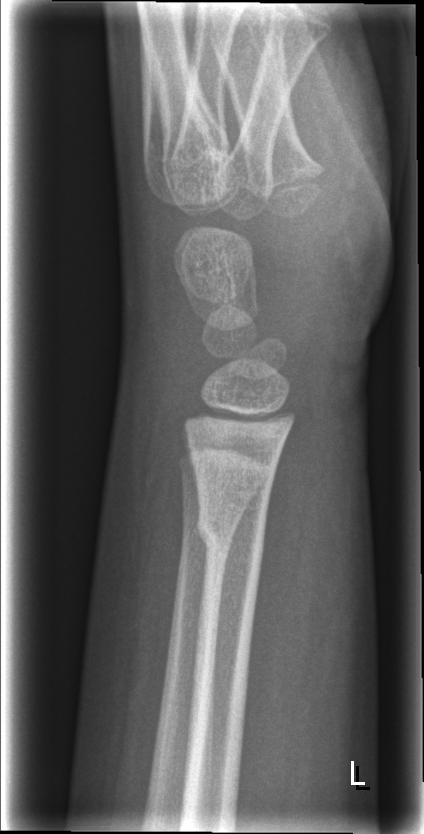

Lateral projection | left wrist plain film | pediatric patient (male, age 7.2)
FINDINGS: Fracture: (191, 502, 268, 572).